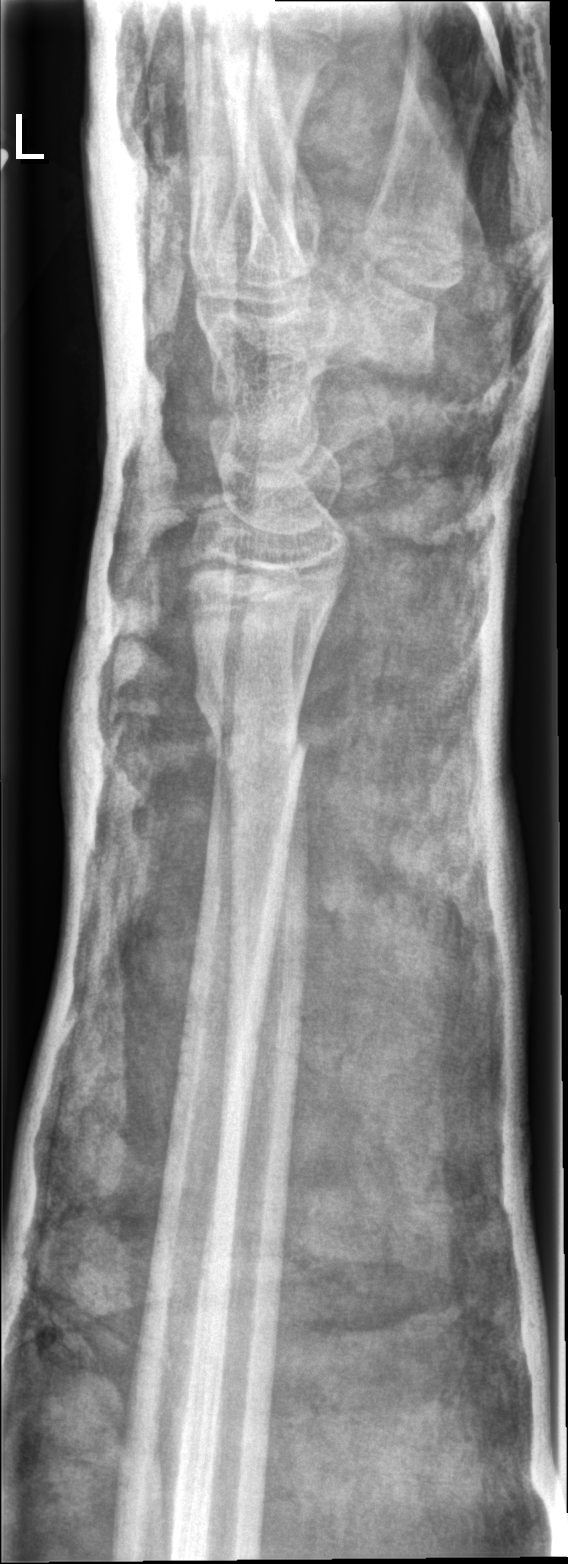 Lat projection · Lt plain radiograph of the wrist · 81.8 mm image width
Coordinates are [x1, y1, x2, y2] in image pixels. Bone fracture: bbox(198, 686, 317, 790).